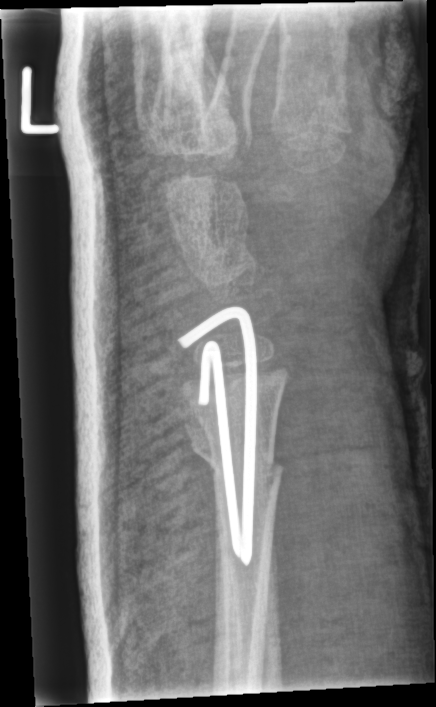 Lateral, L wrist X-ray, cast in situ, 62.8 mm image width:
FINDINGS: Bone fracture: 185 419 287 491. Metal — 173 293 261 573.